Lt wrist XR | lateral | presentation radiograph.

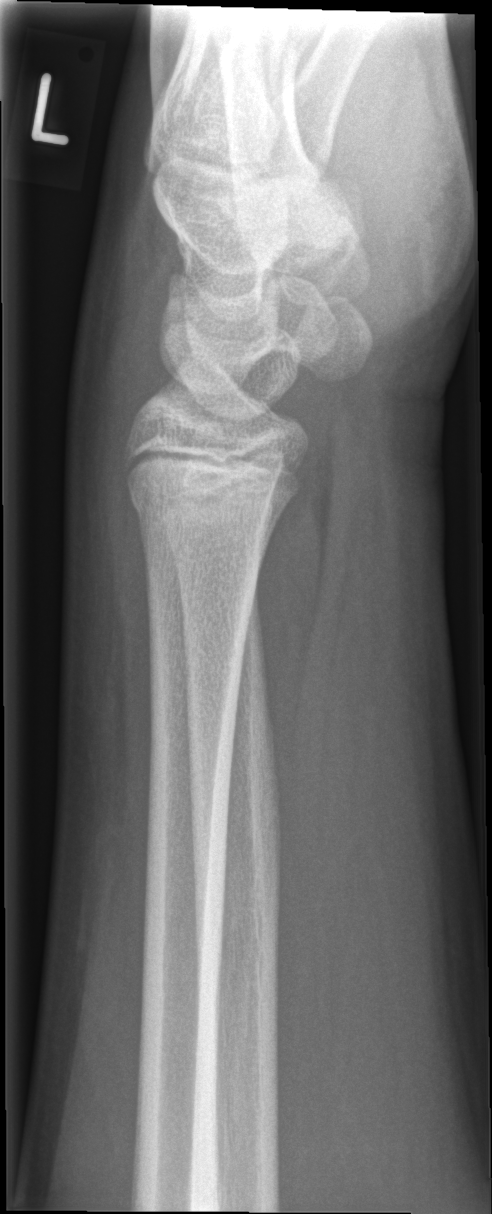

(coordinates are [x1, y1, x2, y2] in image pixels)
Fracture: 1 @ bbox(127, 476, 275, 543)
AO/OTA: 23r-M/2.1